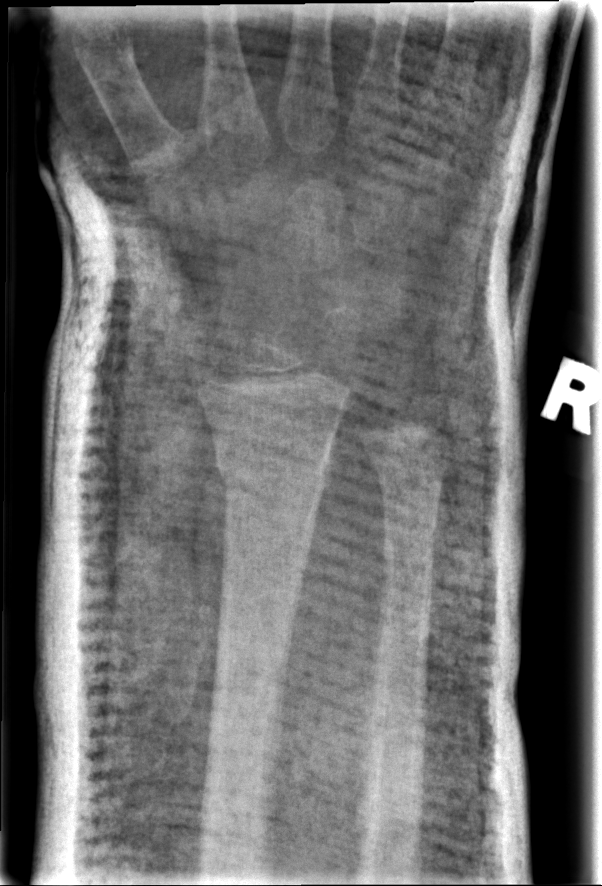 PA/AP, Rt pediatric wrist radiograph.
FINDINGS: AO code 23r-M/3.1; 23u-M/2.1. Fracture: (left=212, top=435, right=333, bottom=507).